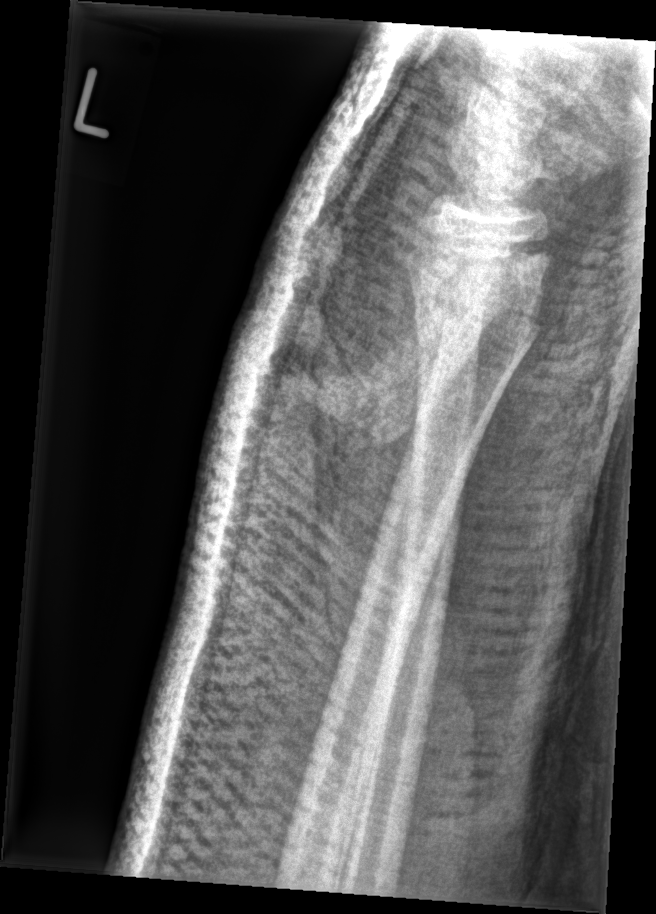 L plain radiograph of the wrist, lat view, female, 11.2 yo, follow-up study, in cast —
fracture: 1 @ [402, 249, 554, 361]